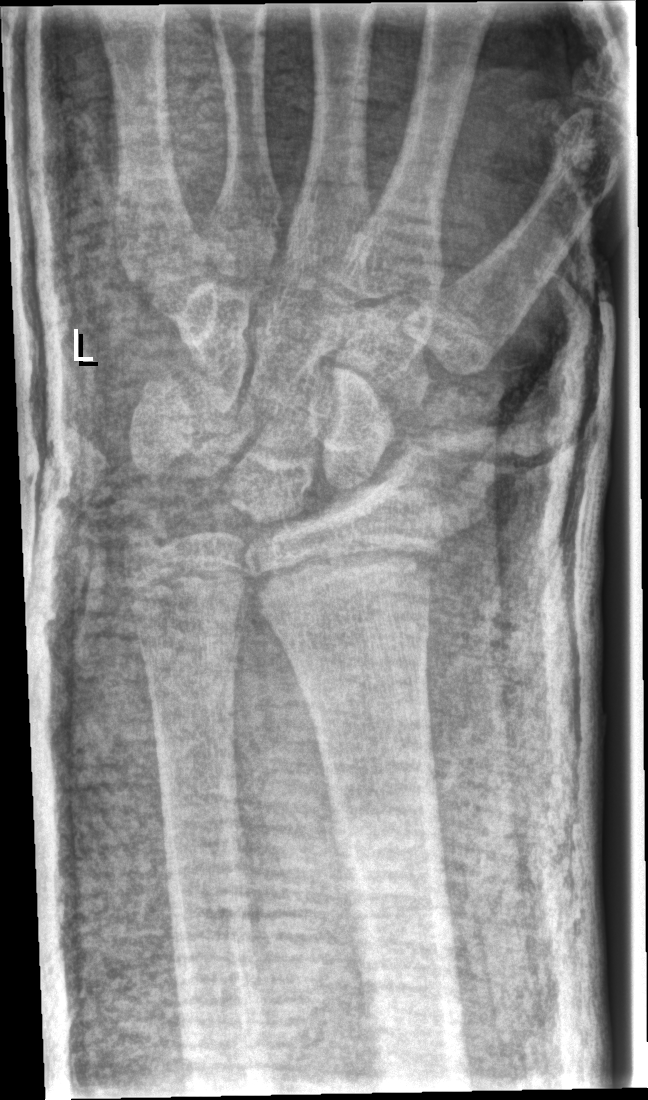

PA view · left wrist plain radiograph of the wrist · girl, 13.8 yo · cast present.
Findings: Fx: present but not clearly seen in this view.